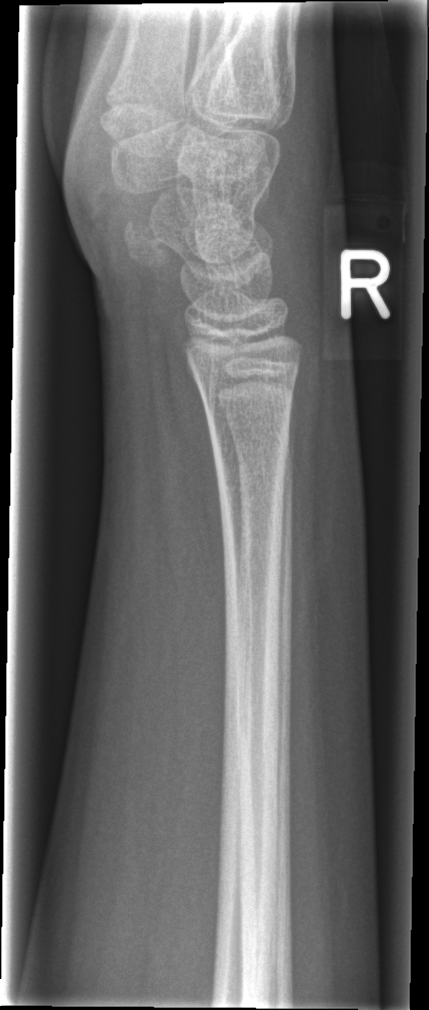
Lat view | right wrist radiograph | 8.9y F | initial study | image size 429x1010
Q: Fracture present?
A: No fracture annotation